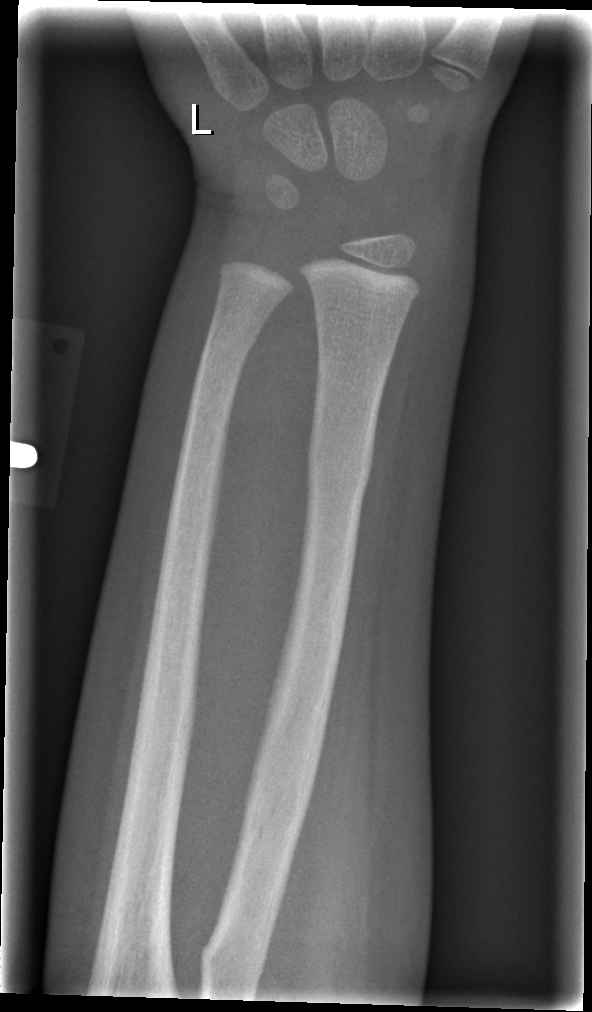
PA | left wrist pediatric wrist radiograph | age 3.2 y, girl | image 85.2 mm wide
- Fracture identified at 302,436,377,496
  195,318,262,375.